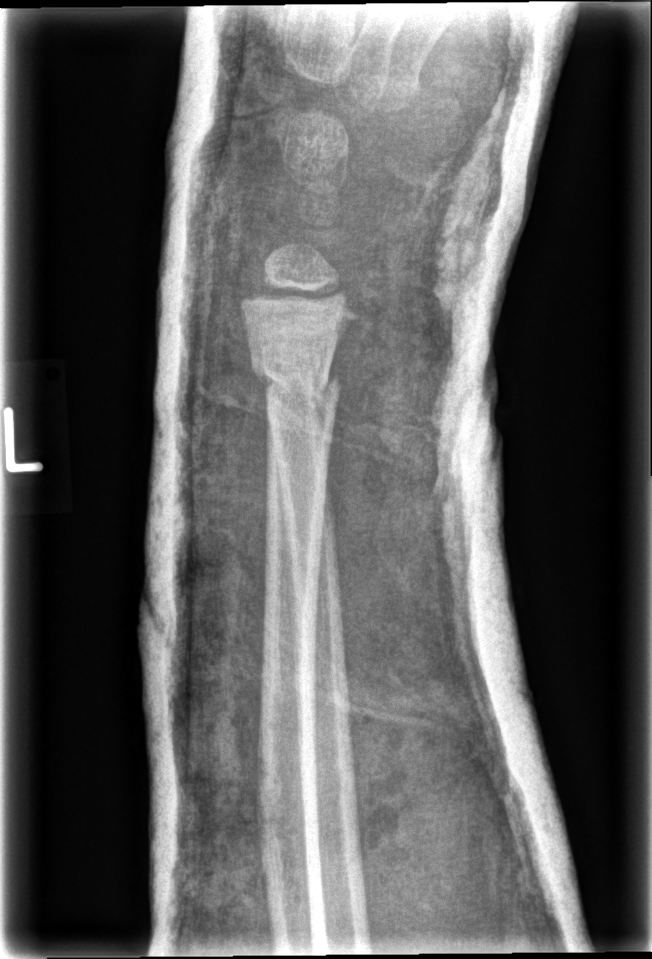 Lat view | L wrist X-ray | subsequent exam | cast present:
(pixel coordinates, top-left origin, xyxy)
Q: What is the AO/OTA classification?
A: AO/OTA classification: 23-M/3.1
Q: Is there a fracture?
A: Bone fracture identified at (left=249, top=360, right=344, bottom=421)